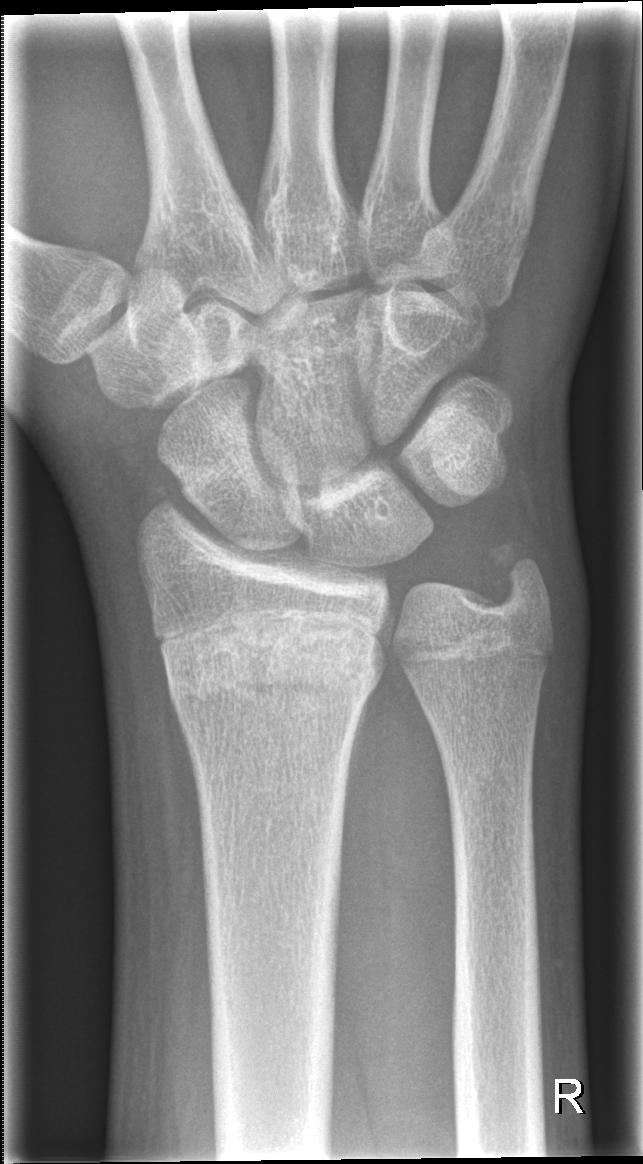 Frontal projection | R wrist XR:
Q: Locate any fractures.
A: Fracture: (left=154, top=611, right=391, bottom=729); (left=483, top=533, right=552, bottom=611)
Q: Is there periosteal reaction?
A: Periosteal thickening: (left=341, top=683, right=379, bottom=832)
Q: What is the AO/OTA classification?
A: AO/OTA classification: 23r-M/3.1; 23u-E/7